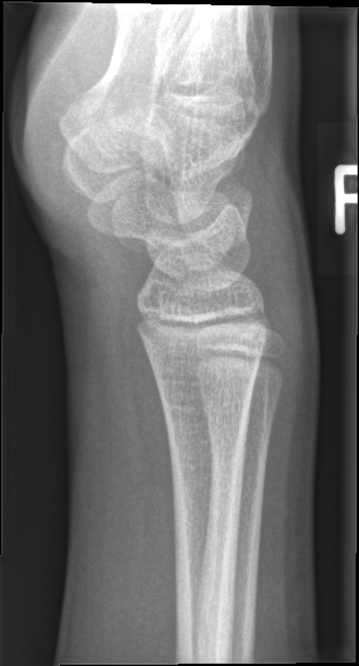

R wrist X-ray · lateral projection · age 12.5 y, girl:
Fx = none labeled